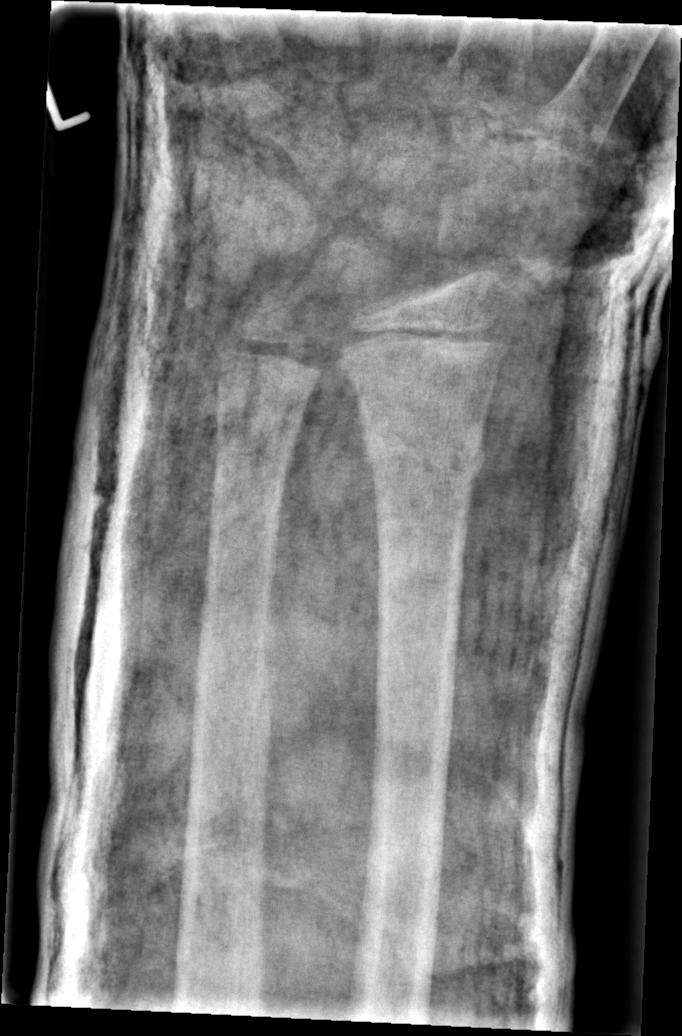
Posteroanterior view, left wrist plain film, cast present.
Bone fracture — [356, 413, 490, 487].